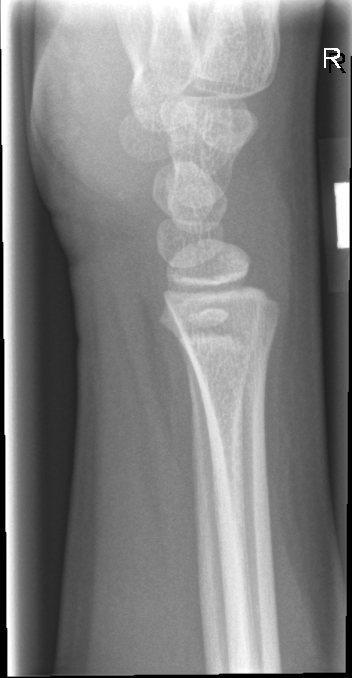 Lateral view · right wrist X-ray · pediatric patient (female, age 9.3).
Q: Is there a fracture?
A: No fracture labeled